Lat view · Lt wrist X-ray · index exam · detector: Siemens · image width 65.8 mm. 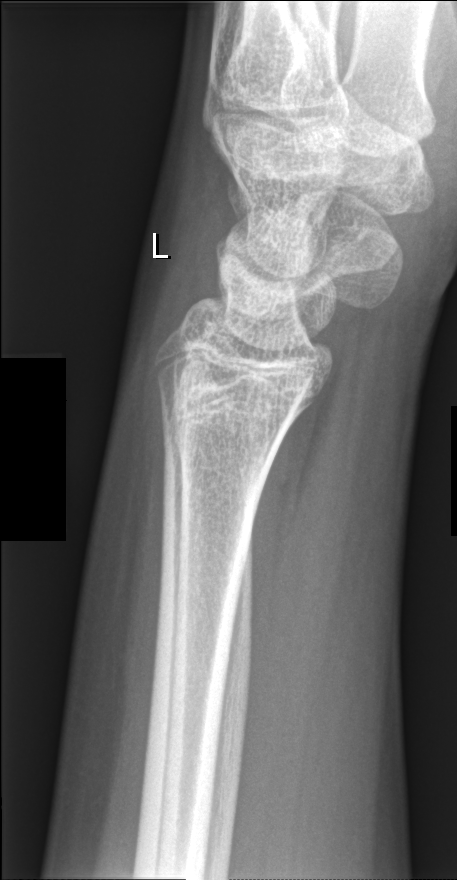

Fx: none.